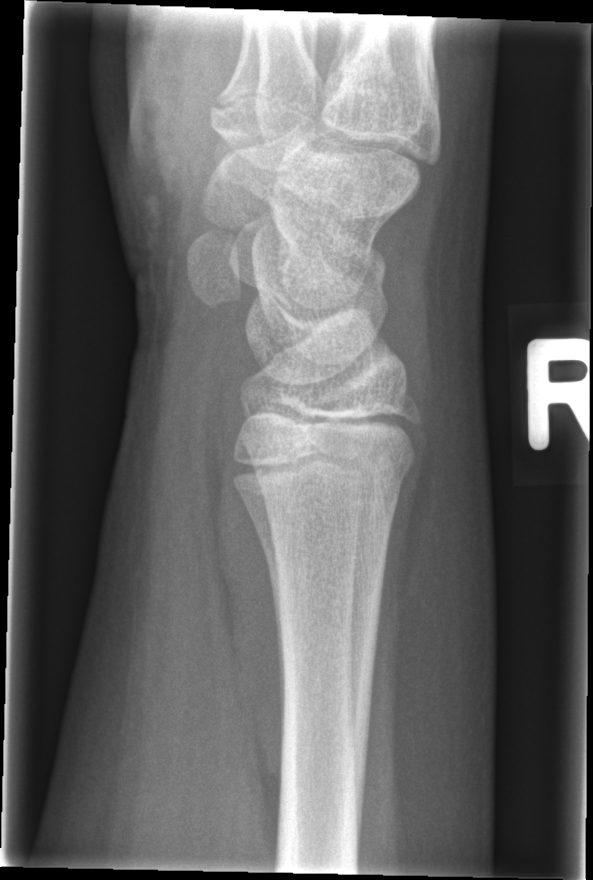 Right wrist XR | lateral projection
Fx: 1 @ (left=239, top=426, right=422, bottom=499)